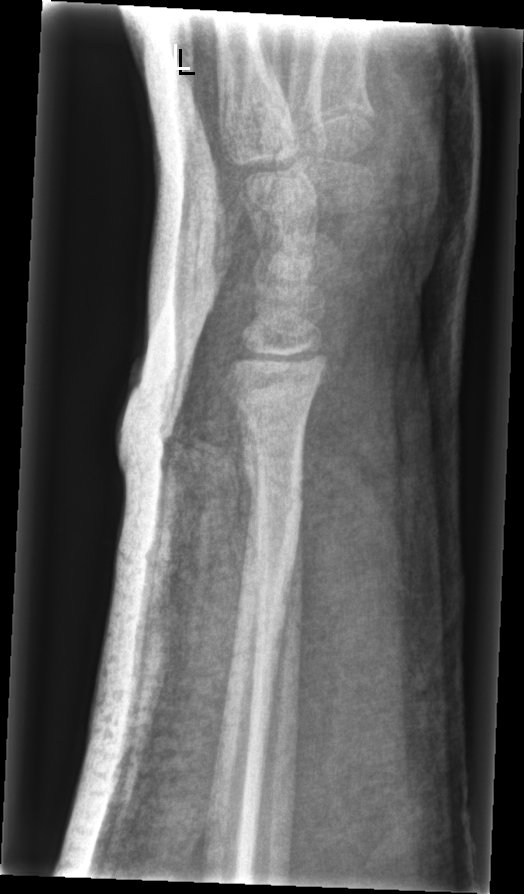
Lateral; L wrist XR; girl, 6.4 yo; cast present; detector: Siemens —
FINDINGS: (coordinates are [x1, y1, x2, y2] in image pixels) Fx — bbox(240, 446, 312, 535). AO code 23r-M/3.1; 23u-M/2.1.